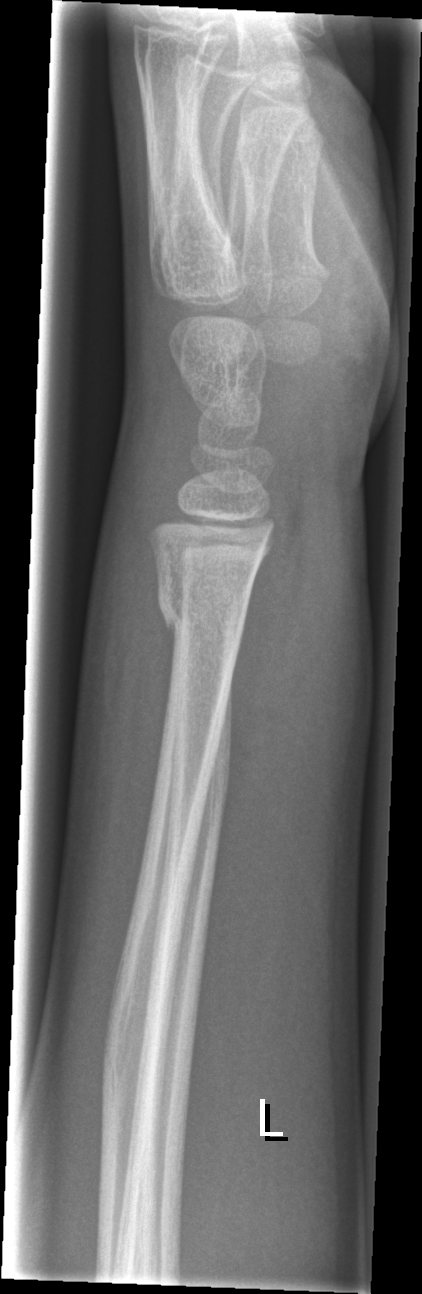 Lt plain radiograph of the wrist | lat projection | Siemens
(boxes as x1,y1,x2,y2 (top-left / bottom-right, pixel units))
Fx = 1 @ 152,588,251,643
Pronator quadratus fat-pad sign = 226,497,321,799
Soft tissue abnormality = 2 @ 213,493,366,948; 77,424,168,816